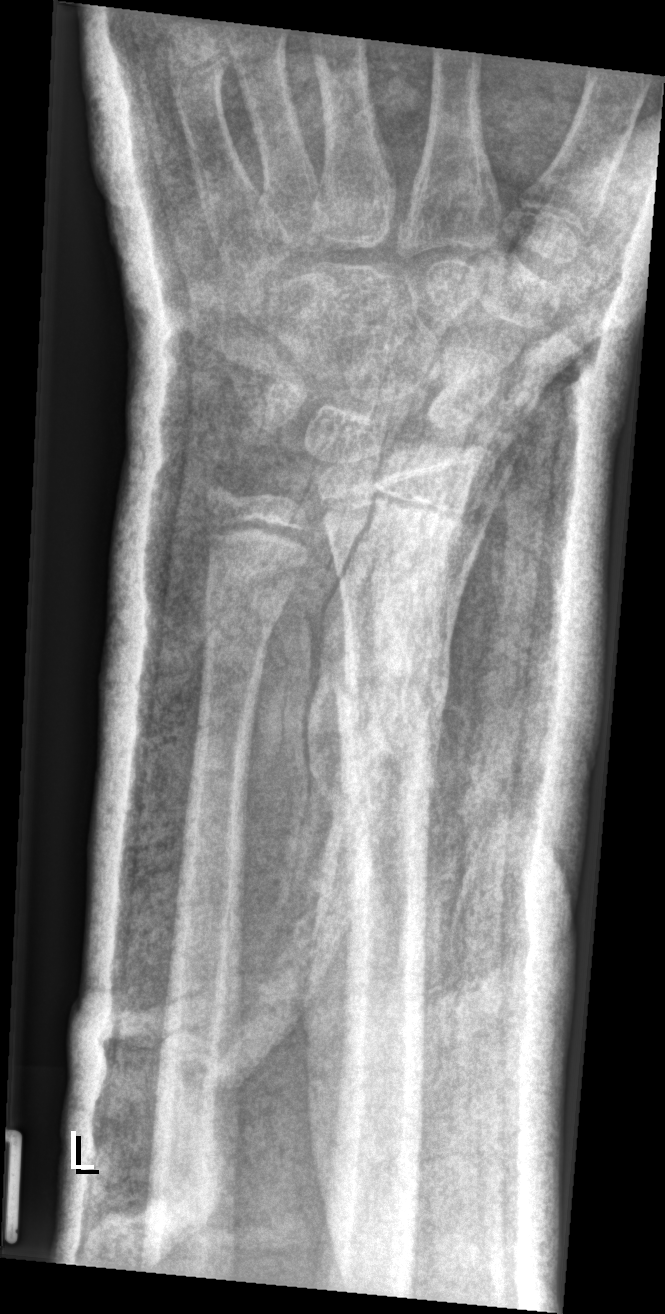 AP | left wrist plain radiograph of the wrist —
FINDINGS: (coordinates are [x1, y1, x2, y2] in image pixels) Fracture classified AO/OTA 23-M/3.1. Bone fracture identified at bbox(328, 647, 454, 739) bbox(199, 586, 286, 661).